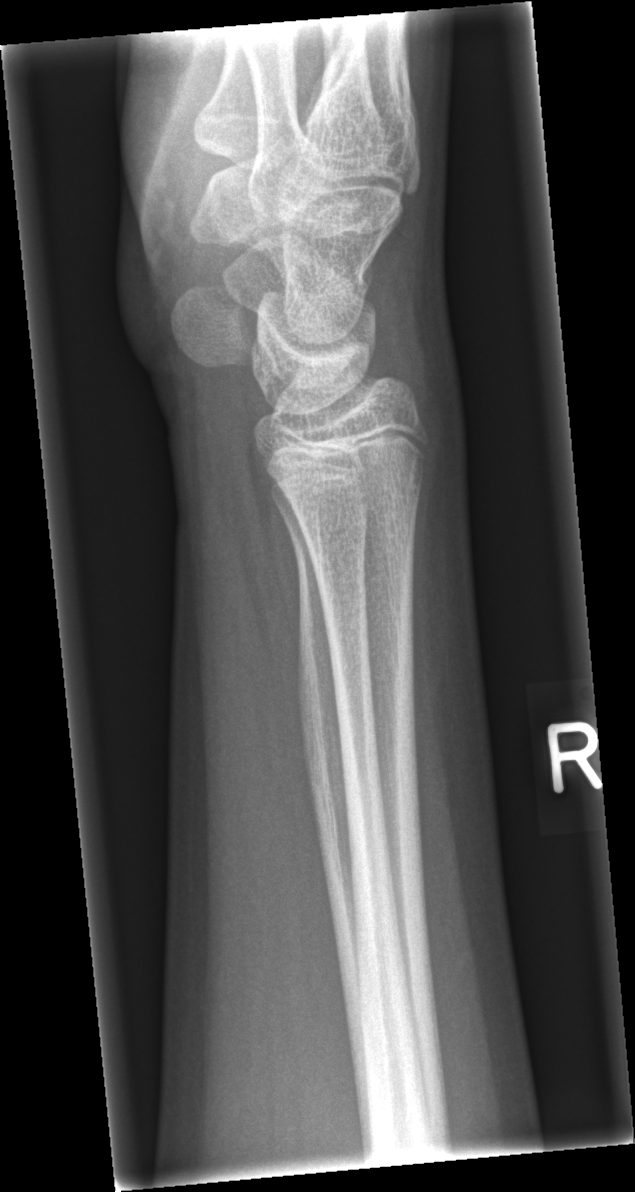 Lateral view; Rt wrist radiograph; initial study; Siemens:
fracture = none labeled